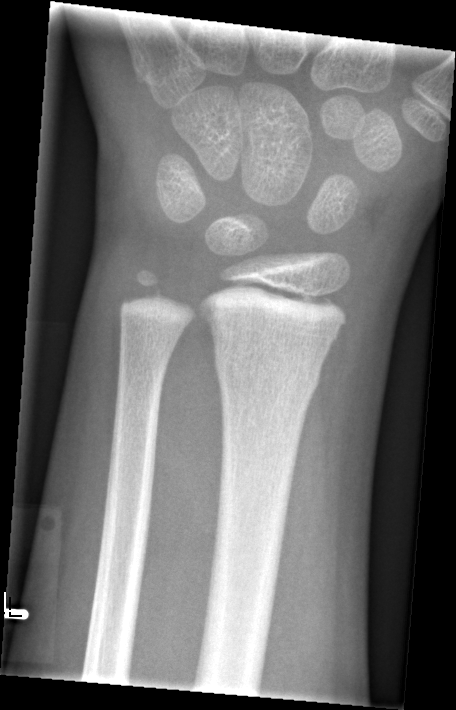 PA; left wrist X-ray; 5.5y F; index exam:
Findings: (coordinates are [x1, y1, x2, y2] in image pixels) One fracture at (213, 352, 325, 404).